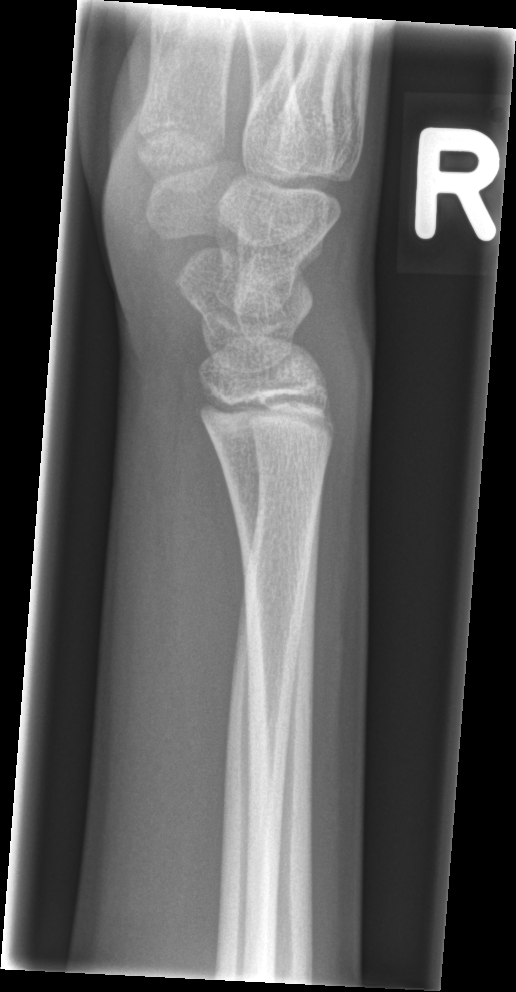 Lat, R wrist radiograph, 12.4-year-old male.
• No fracture annotation.